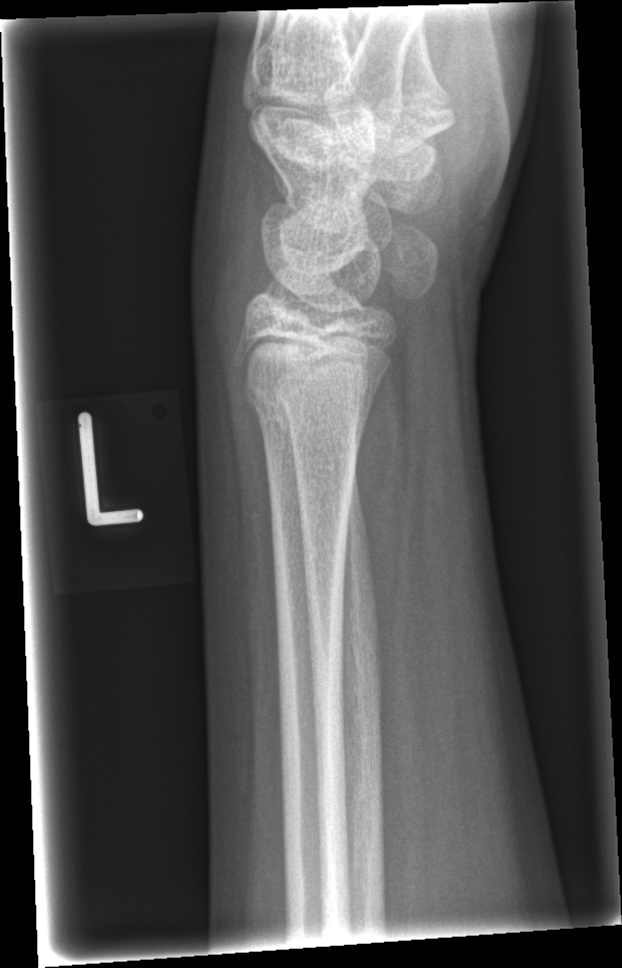
Lateral | L plain radiograph of the wrist —
- Coordinates are [x1, y1, x2, y2] in image pixels.
- Fracture classified AO/OTA 23r-M/2.1.
- One bone fracture at <239,367>-<381,423>.